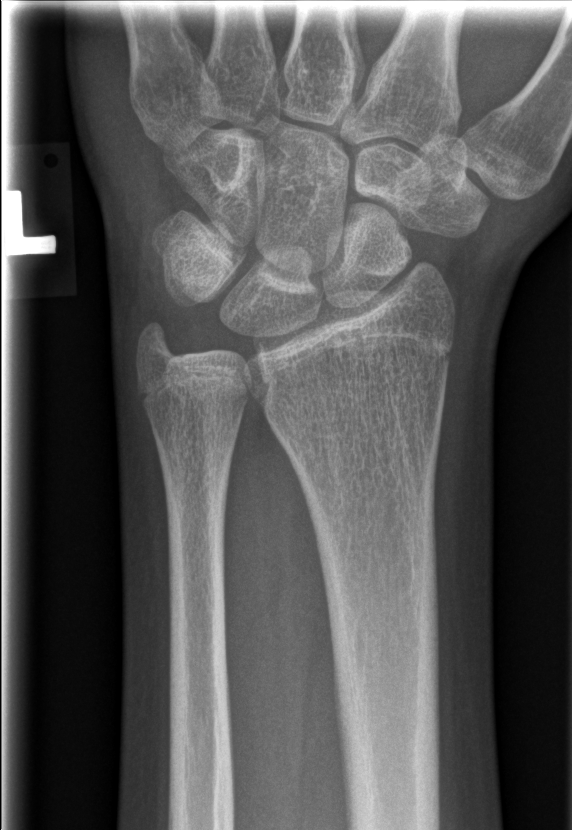 Left plain radiograph of the wrist | posteroanterior projection | pediatric patient (girl, age 15.9).
* No Fx annotated.